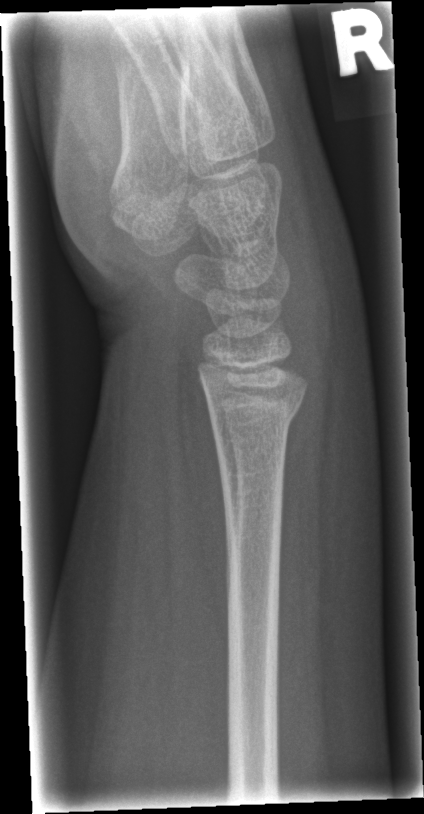
Right wrist plain film; lateral; girl, 8.3 yo.
Fx: (left=206, top=394, right=307, bottom=439)